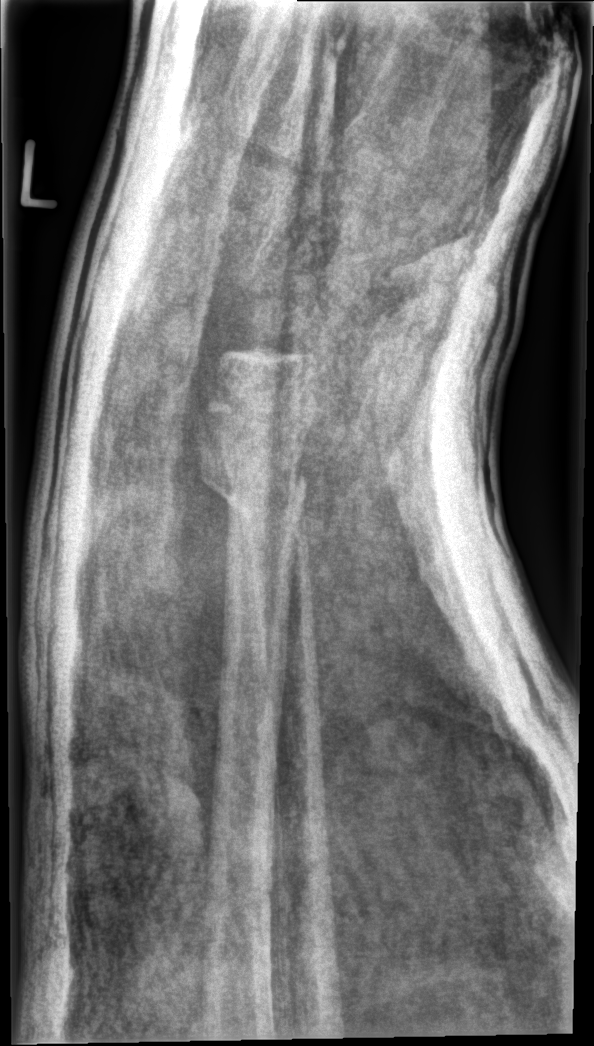

Left wrist pediatric wrist radiograph · lateral · follow-up · cast present:
(pixel coordinates, top-left origin, xyxy)
Q: Is there a fracture?
A: One Fx at (left=197, top=448, right=310, bottom=527)